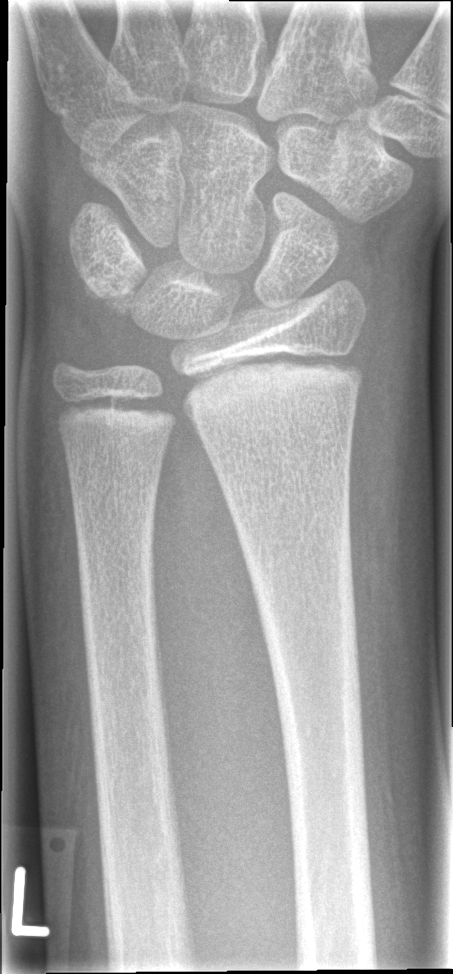 PA, left pediatric wrist radiograph, Siemens.
AO/OTA classification: 23-E/2.1. Fracture present but not clearly seen in this view.